PA/AP; left wrist plain film; initial study — 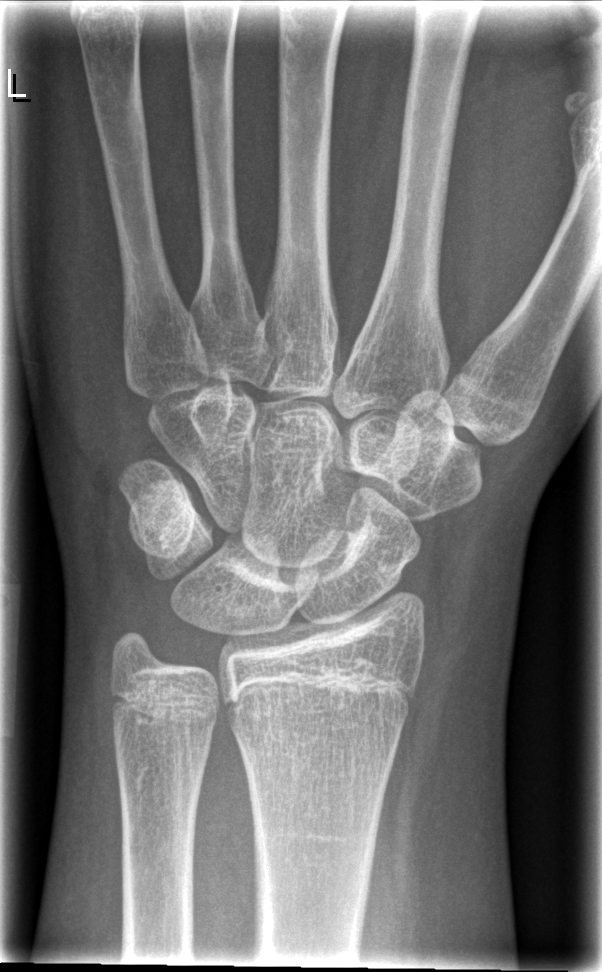 Fracture: none labeled.